Right wrist pediatric wrist radiograph | posteroanterior | 12.6-year-old female. 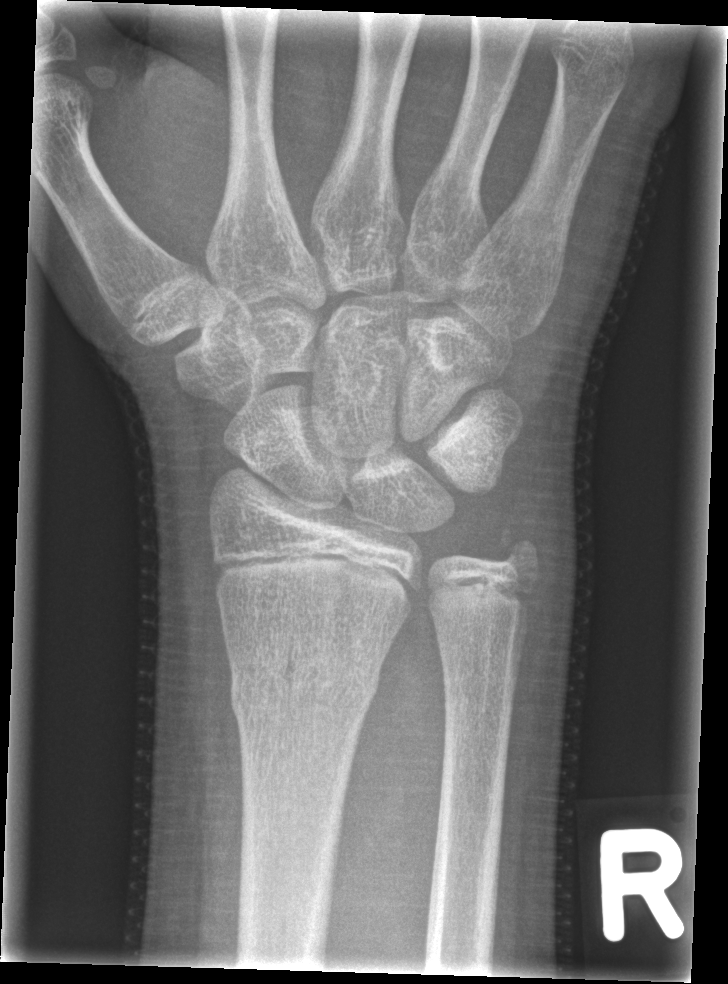

Fx: (226, 652, 382, 730); (493, 519, 550, 589)
AO code: 23r-M/2.1; 23u-E/7